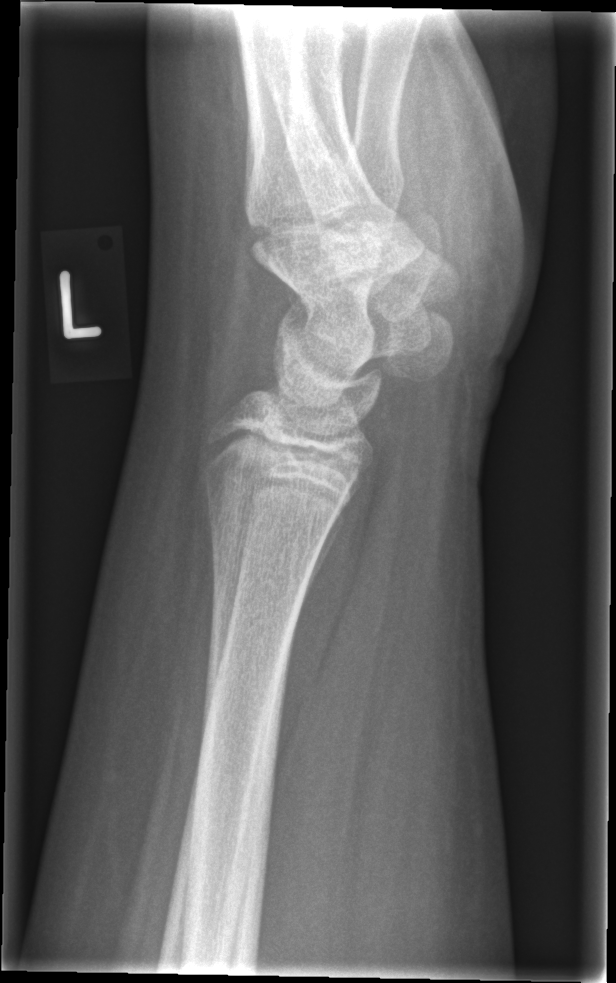 Lat | Lt wrist XR | acquired on Siemens
Fx: none labeled